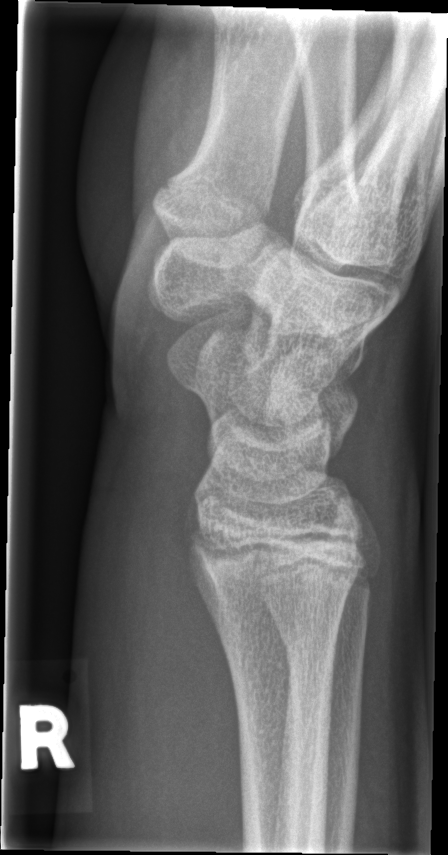
R pediatric wrist radiograph | lateral view | 15y M | initial study:
FINDINGS: No fracture annotation.